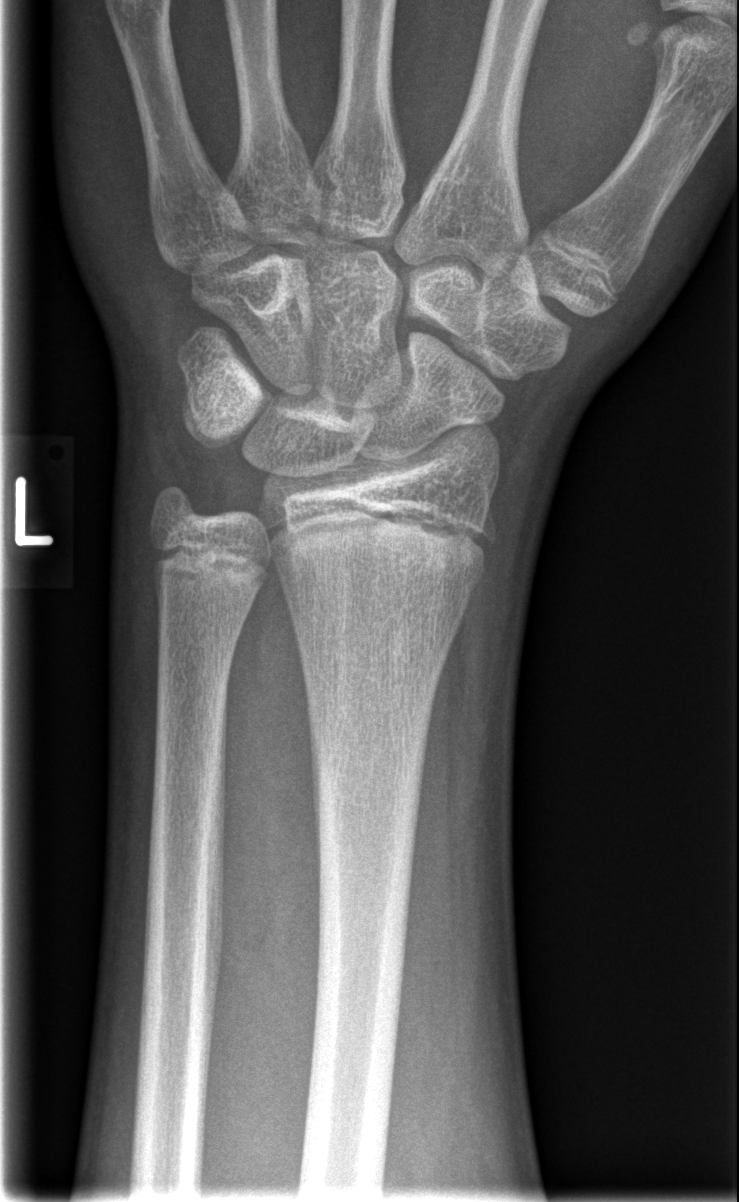
Left wrist plain film · posteroanterior view · detector: Siemens · 739 by 1202 pixels.
- No Fx annotated.